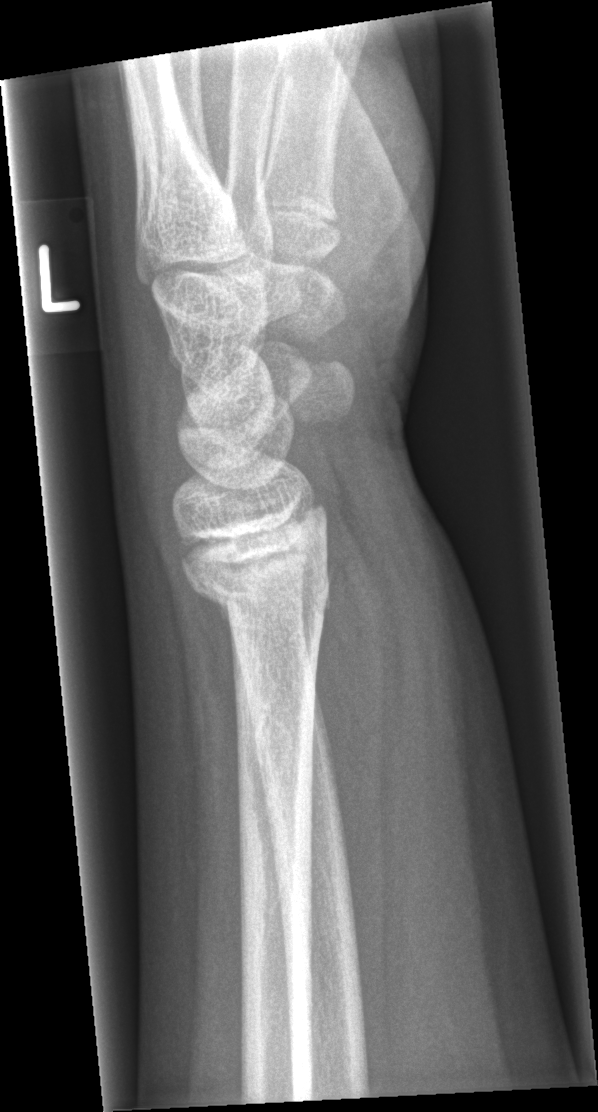
Lateral, Lt wrist plain film, detector: Siemens, 598 by 1112 pixels:
pronator sign: 313,521,396,1023
fracture: 173,500,331,624